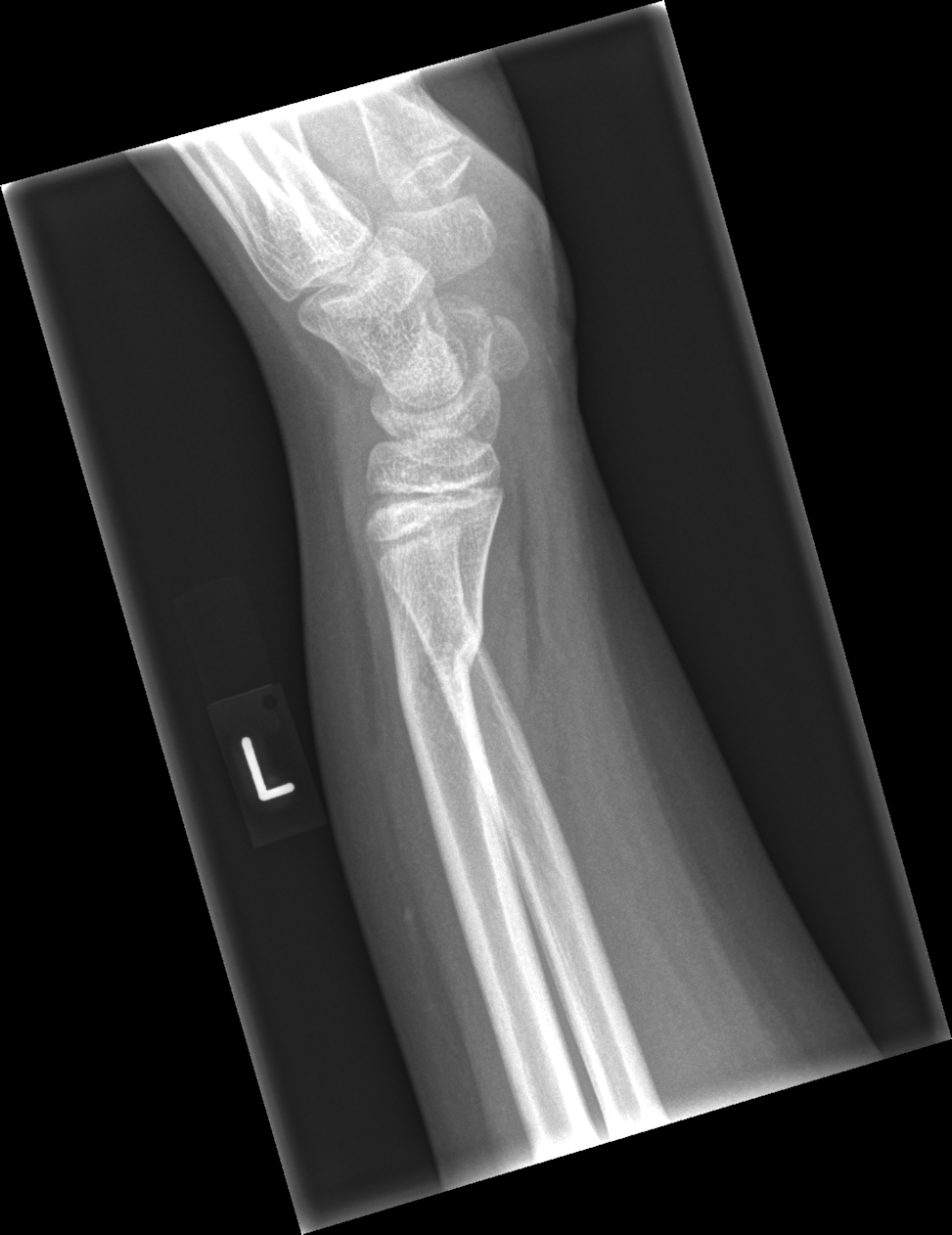 Lateral; left wrist radiograph; 11.8-year-old boy; 140.1 mm image width —
Fx = (left=393, top=605, right=488, bottom=715)